AP view, R wrist radiograph, 12.7y M, 704x1012

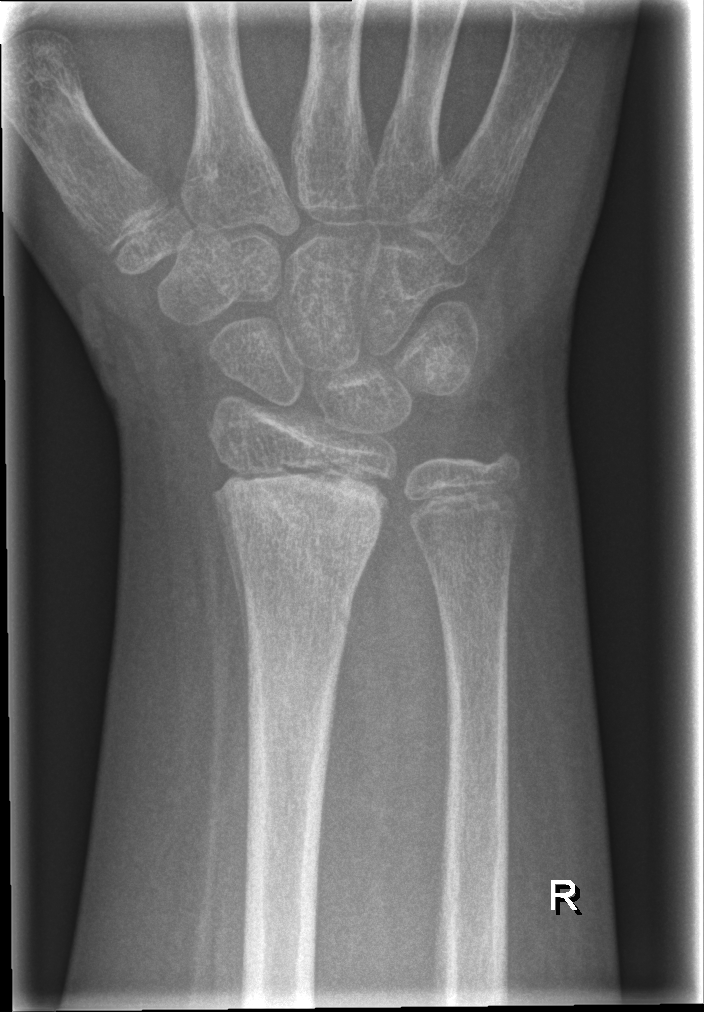
Bone fracture: 1 @ [x1=212, y1=473, x2=391, y2=560]
Osteopenia: present
Periosteal reaction: 1 @ [x1=212, y1=489, x2=251, y2=678]